R pediatric wrist radiograph | lat projection | detector: Siemens
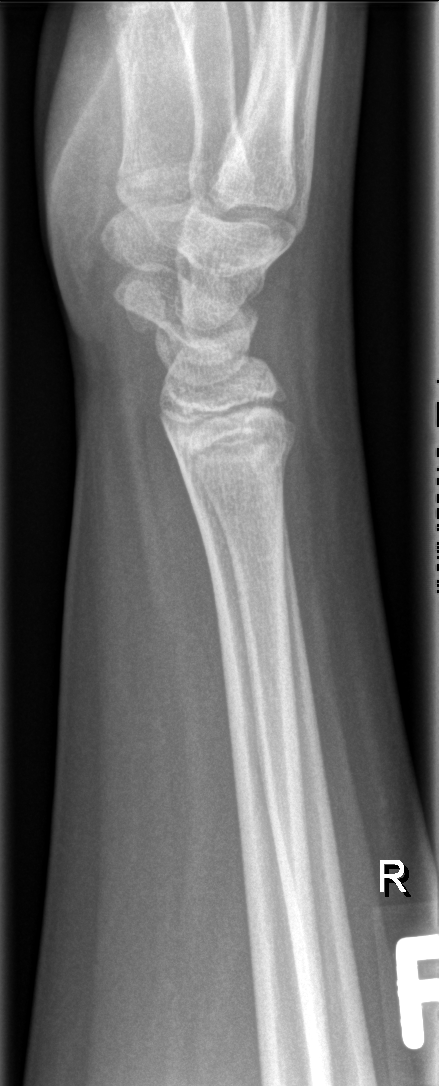

AO code 23r-M/2.1.
Fracture identified at (left=174, top=418, right=301, bottom=511).